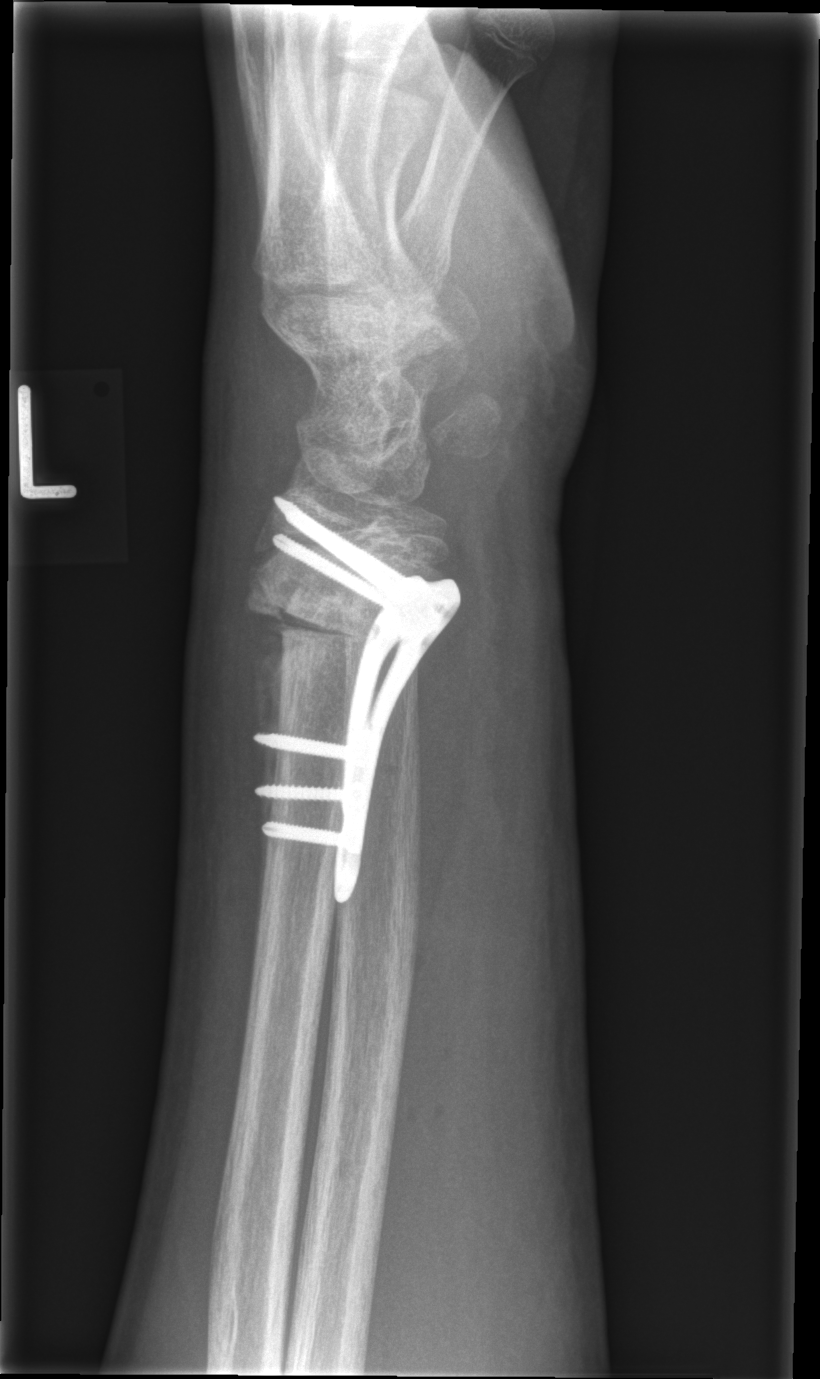 Left wrist pediatric wrist radiograph, lateral —
Metallic implant: [257, 495, 460, 885]. Fx: none.